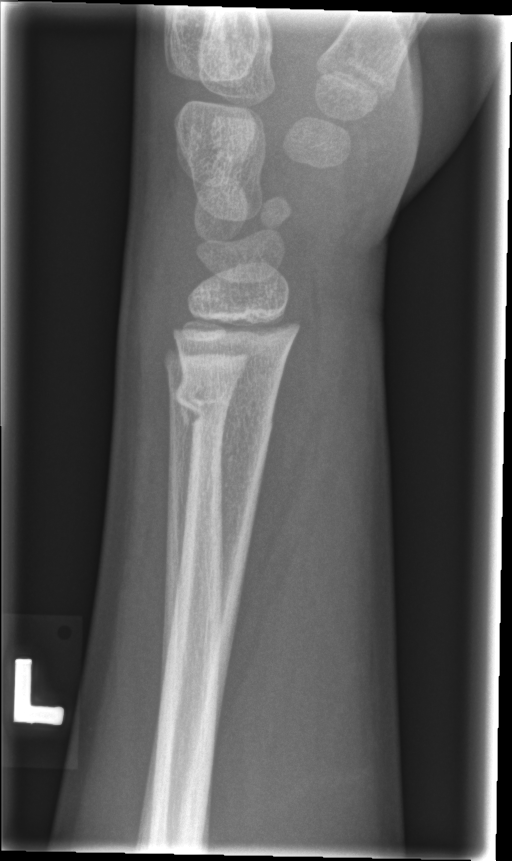
Left wrist plain radiograph of the wrist · lateral projection:
- One pronator quadratus fat-pad sign at (227, 286, 326, 690).
- Bone fracture — (171, 379, 277, 451).